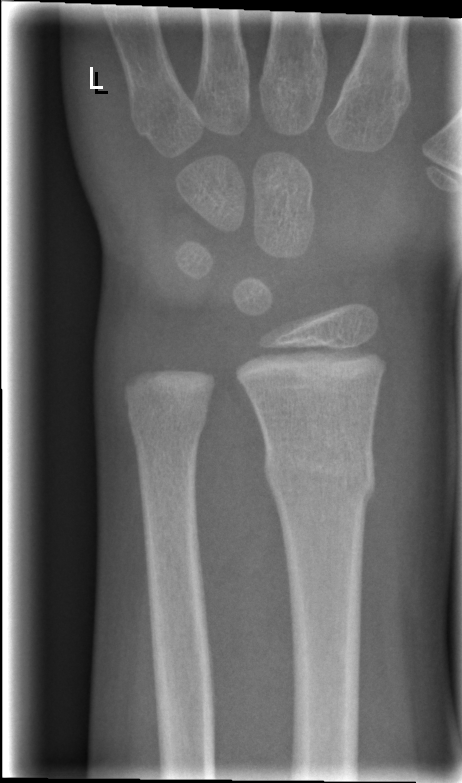

L wrist plain film, posteroanterior, male, 5.5 yo.
Boxes as x1,y1,x2,y2 (top-left / bottom-right, pixel units). Fracture identified at [261, 441, 381, 508]; [124, 391, 211, 451]. AO/OTA classification: 23-M/2.1.